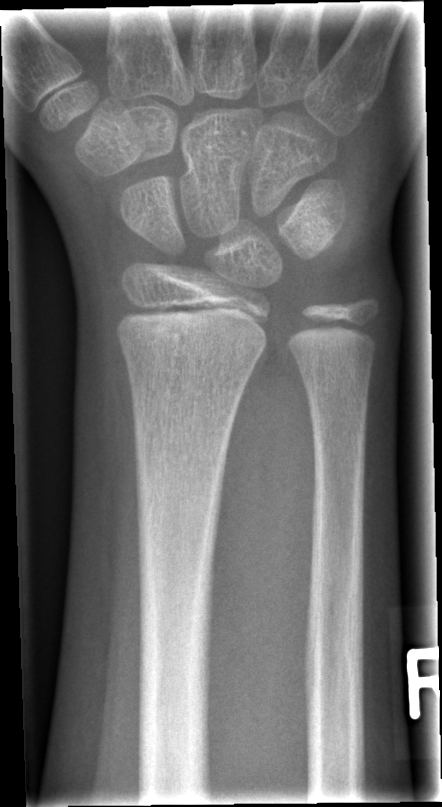

Right wrist XR | AP view
* Fracture classified AO/OTA 23r-M/2.1.
* Fracture present, though not clearly seen in this view.